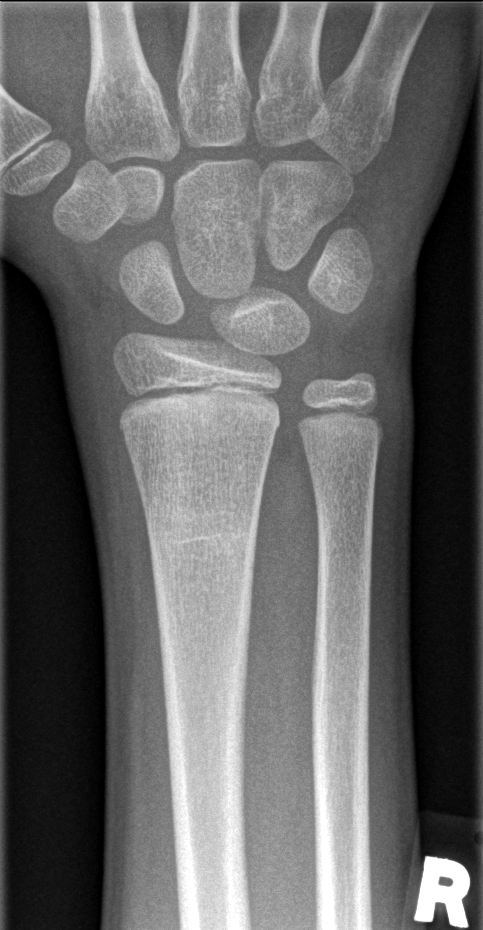 Right wrist XR · boy, 9.8 yo · 483 by 930 pixels:
Fracture = none labeled